Left wrist radiograph | lateral | boy, 15.7 yo | imaged through cast: 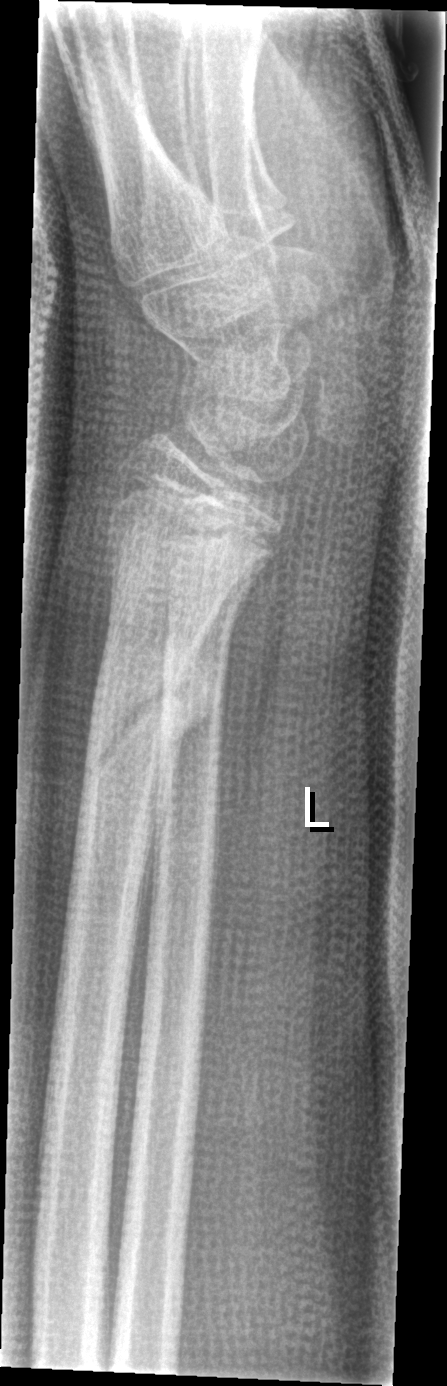
fracture: 1 @ (69, 633, 217, 787)
ao: 23r-M/3.1